Lateral projection | left wrist X-ray —

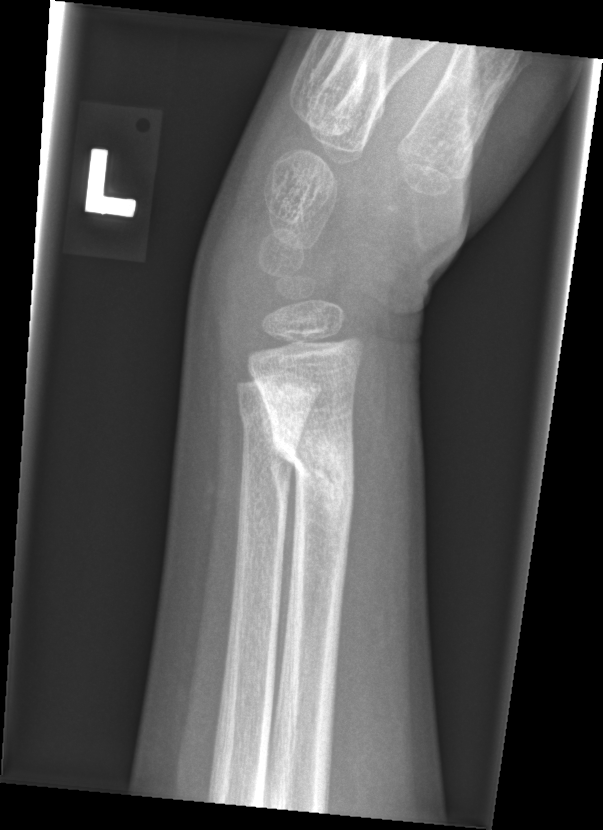 osteopenia: present
AO/OTA: 23-M/2.1
periosteal new bone: bbox(262, 391, 298, 617)
bone fracture: bbox(265, 418, 357, 526)